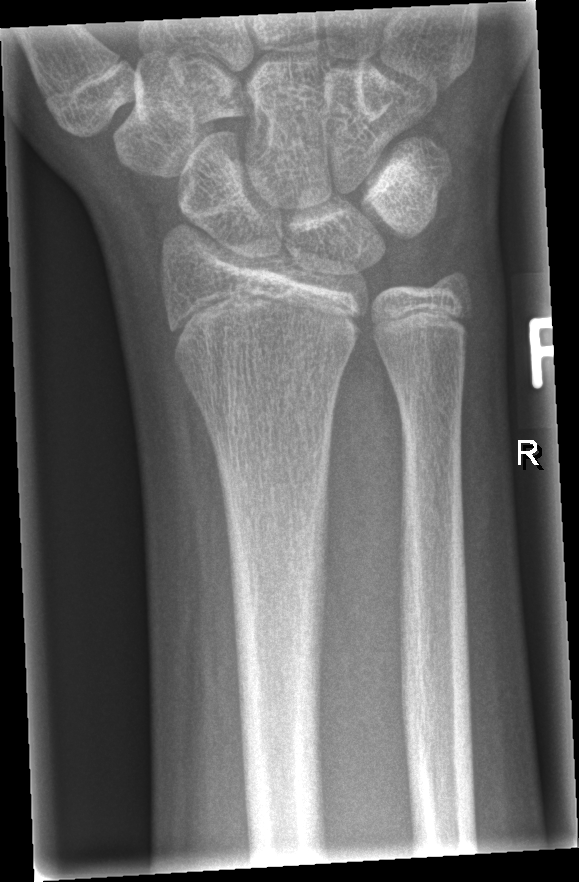

Right wrist pediatric wrist radiograph; frontal projection; pediatric patient (girl, age 11.9); 579x882.
fracture: none labeled